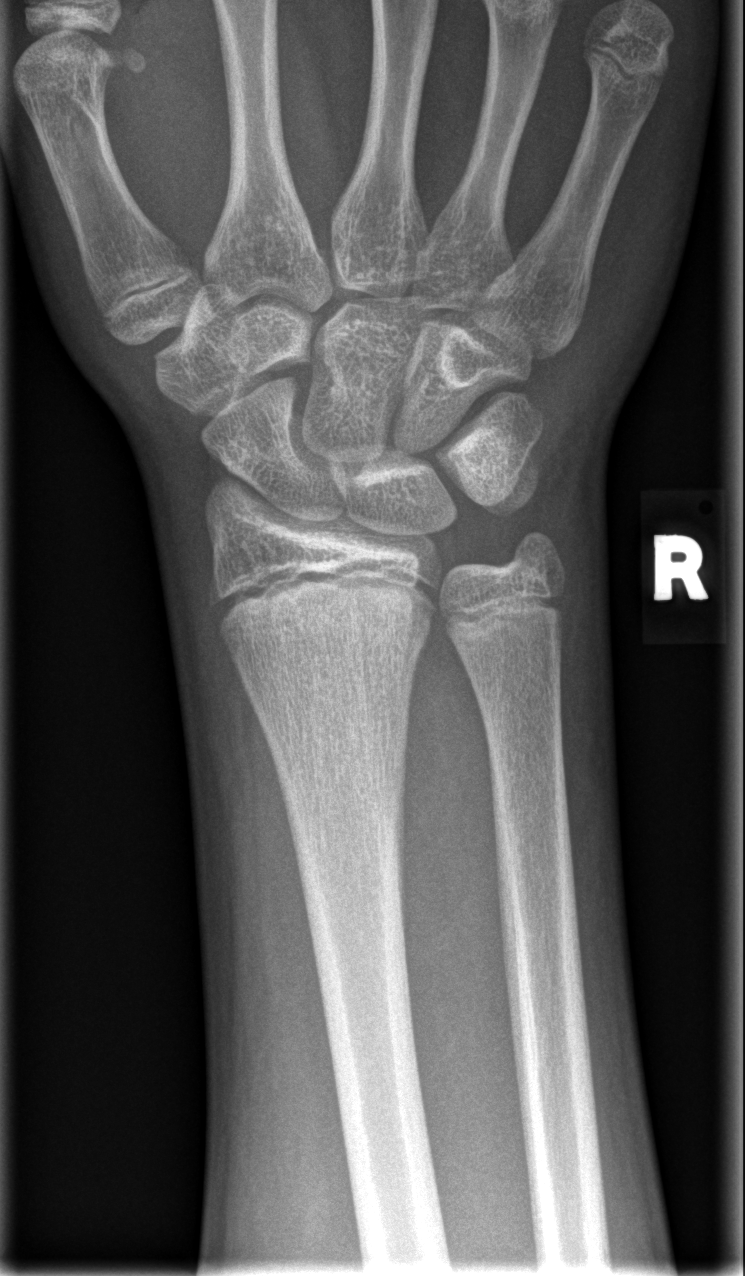

Posteroanterior | R wrist plain film | index exam | Siemens —
Bone fracture: none labeled